Right wrist XR, lat view, cast present:
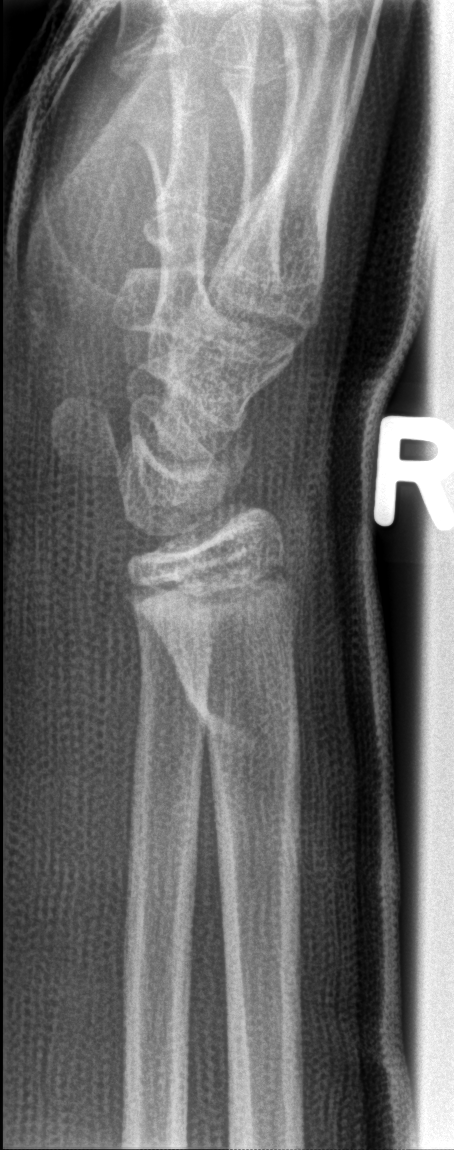
FINDINGS: Fx identified at 171 654 303 778.